Lateral projection, left plain radiograph of the wrist
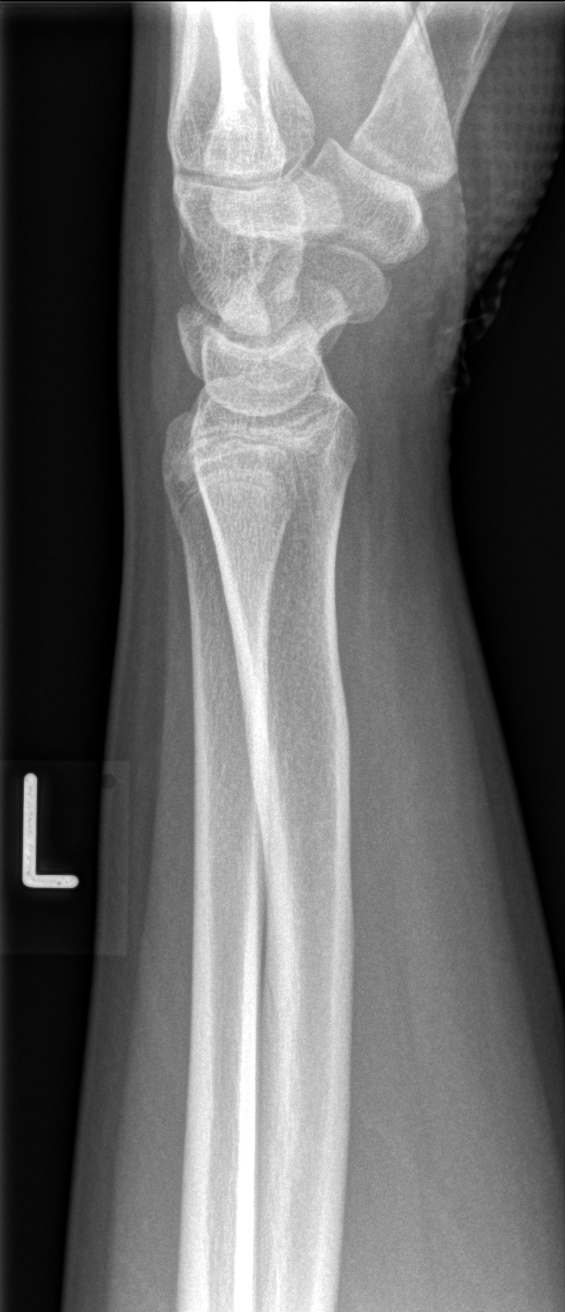

Fx = none labeled